Rt wrist radiograph, PA view, Siemens:

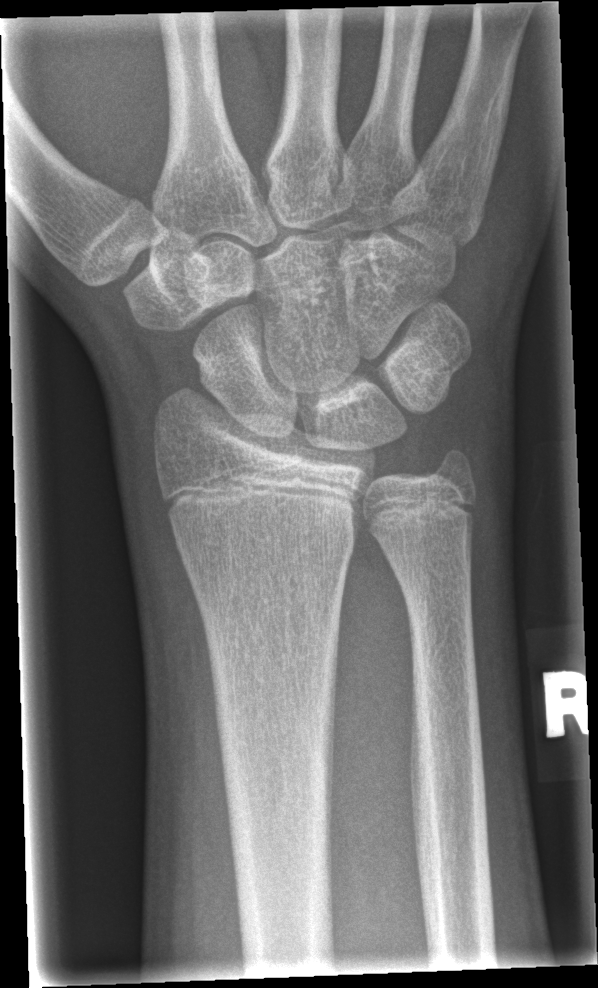
Findings: Fracture: none labeled.